Right wrist pediatric wrist radiograph | lateral | 428 x 1002 px.

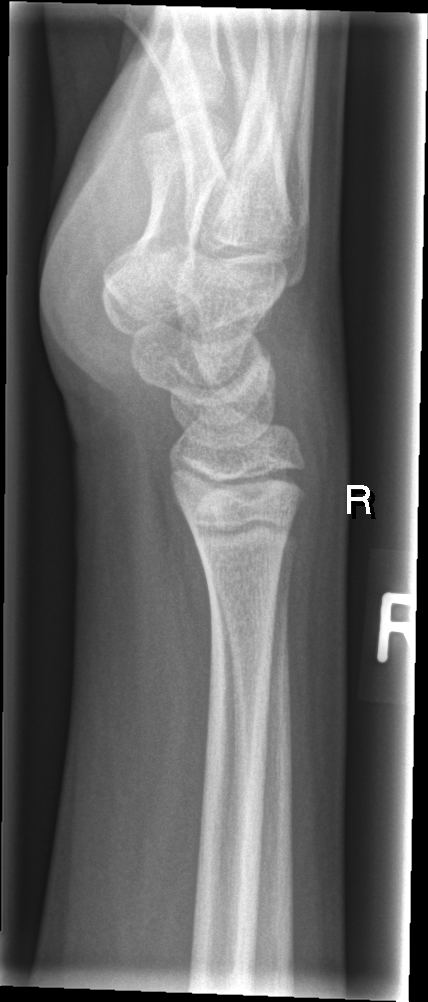
Fracture: none labeled.